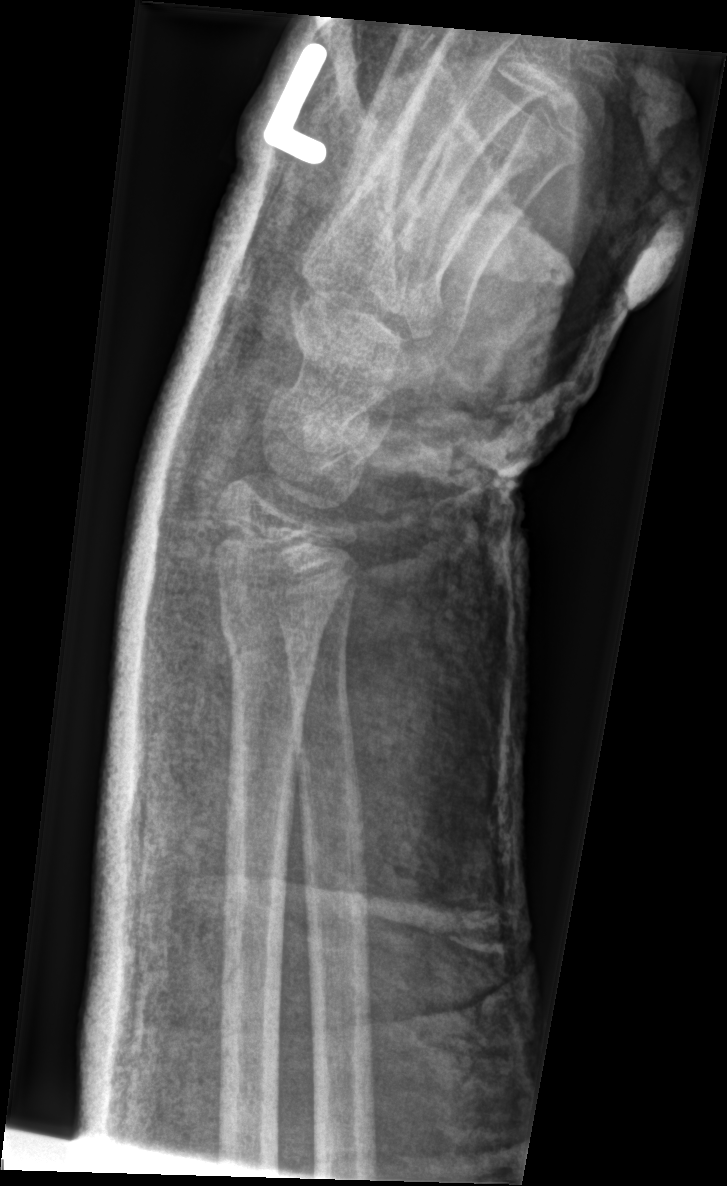
Lat; Lt pediatric wrist radiograph
(pixel coordinates, top-left origin, xyxy)
Fx: 1 @ [215, 600, 329, 676]
AO/OTA: 23-M/3.1; 23u-E/7